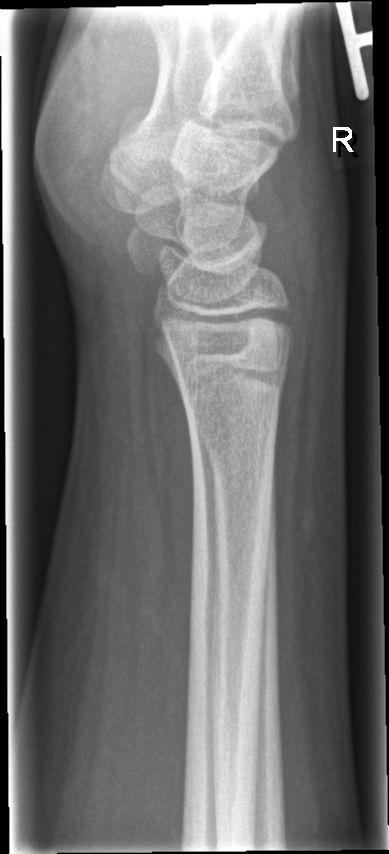
Lat view, right wrist plain radiograph of the wrist, index exam.
Fx: none labeled